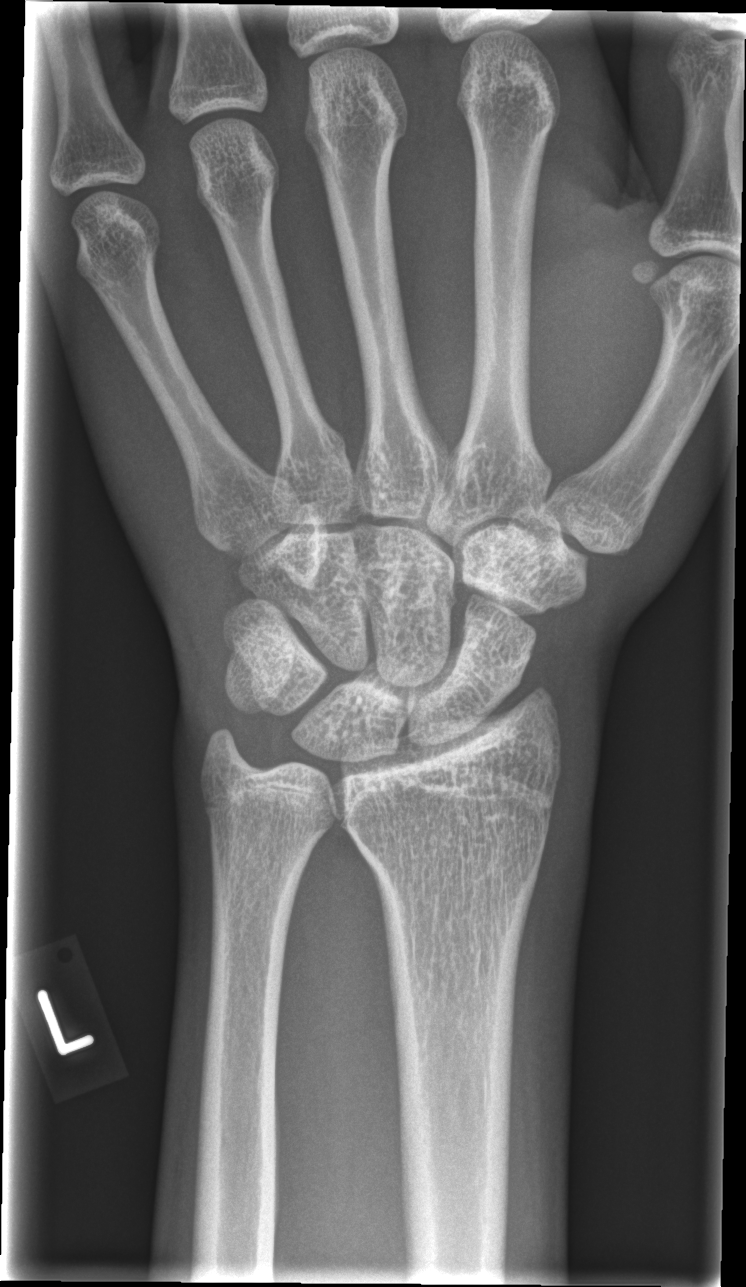 Frontal; Lt wrist XR; 746 by 1287 pixels —
{
  "fracture": "none labeled"
}